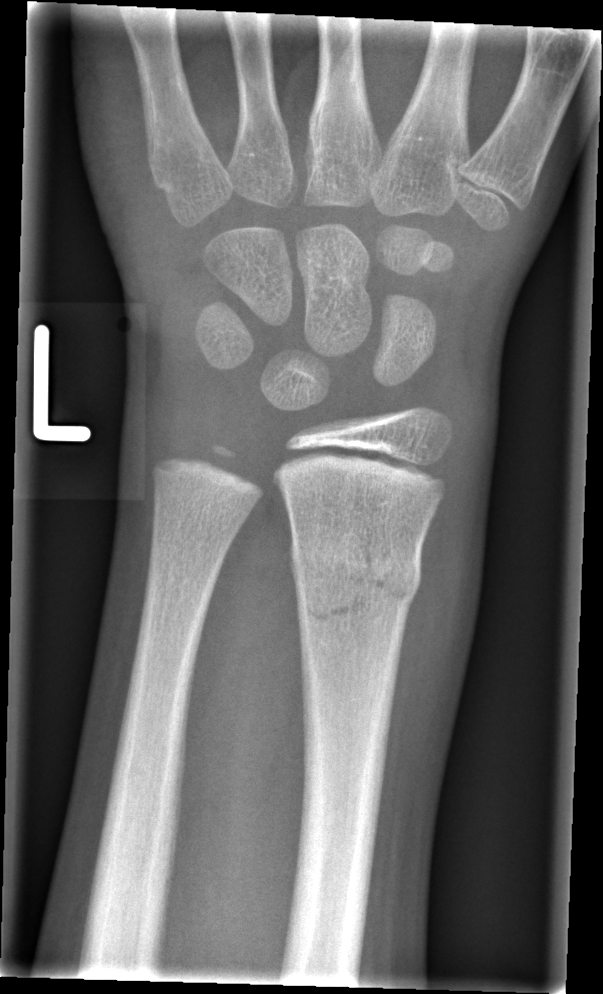

PA projection | left wrist pediatric wrist radiograph | presentation radiograph | acquired on Siemens.
(boxes as x1,y1,x2,y2 (top-left / bottom-right, pixel units))
fracture = 285,517,427,628
AO code = 23r-M/3.1